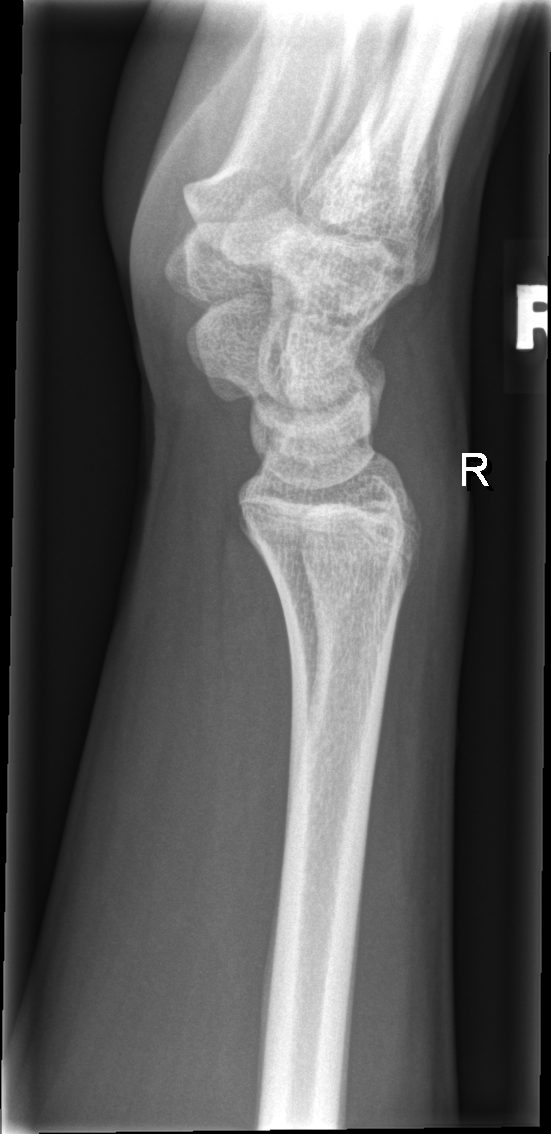 Lateral view, right wrist radiograph, age 16.6 y, male, equivocal findings
FINDINGS — Fracture classified AO/OTA 23r-M/2.1. One bone fracture at [273, 539, 425, 621].